L wrist plain film; AP; 16.4y M; imaged through cast

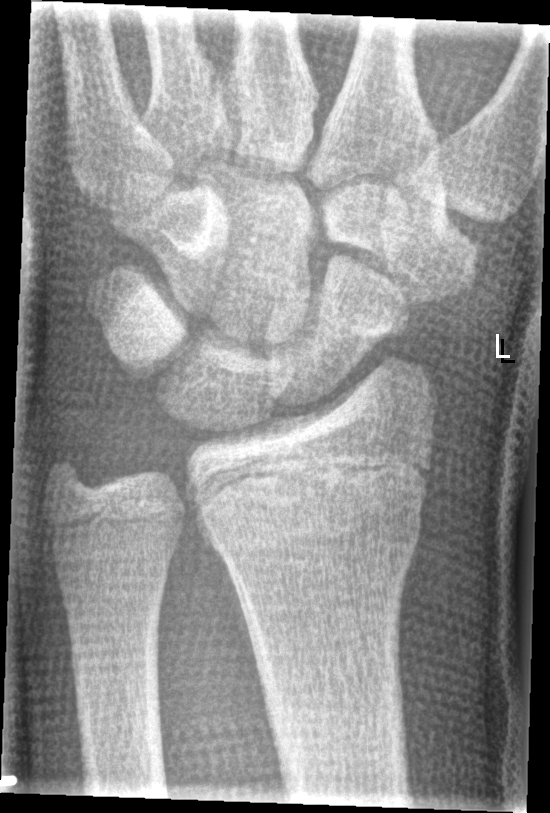

(bounding boxes in image-pixel xyxy)
fracture: <189,458>-<431,573>
AO classification: 23r-E/2.1